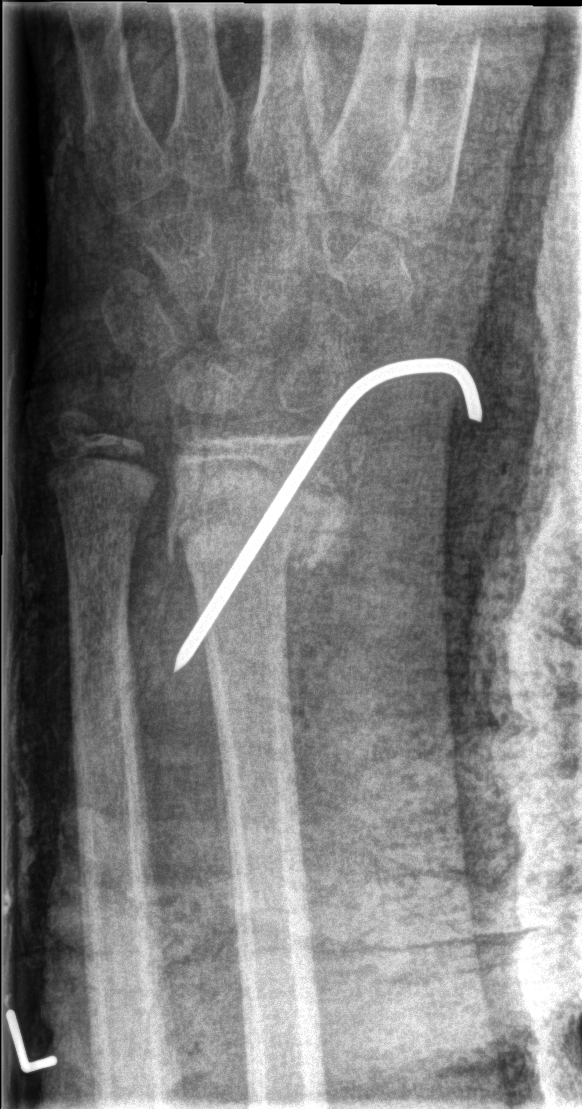

L plain radiograph of the wrist; PA view
Boxes as x1,y1,x2,y2 (top-left / bottom-right, pixel units).
Fractures — (165, 451, 375, 587) (43, 401, 114, 455).
One metallic implant at (171, 354, 484, 676).